R pediatric wrist radiograph · posteroanterior view · 7.9-year-old girl · 64.2 mm image width · 446x889 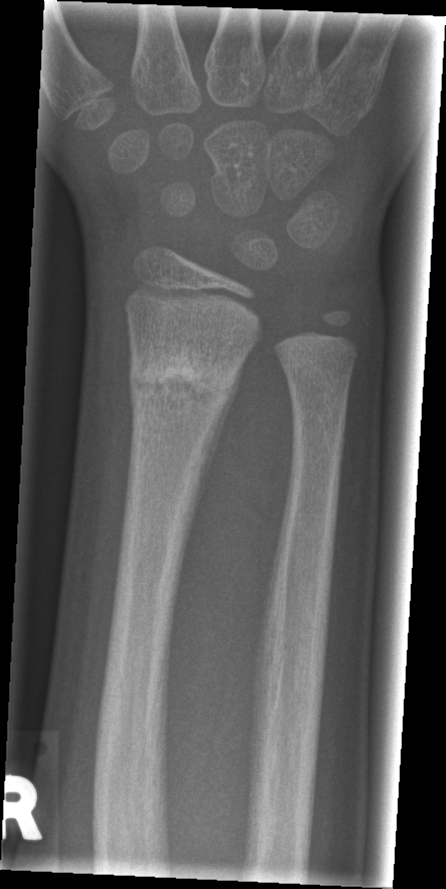

{
  "ao": "23r-M/2.1",
  "fracture": "bbox(127, 338, 249, 418)",
  "periostealreaction": "1 @ bbox(172, 336, 257, 593)"
}